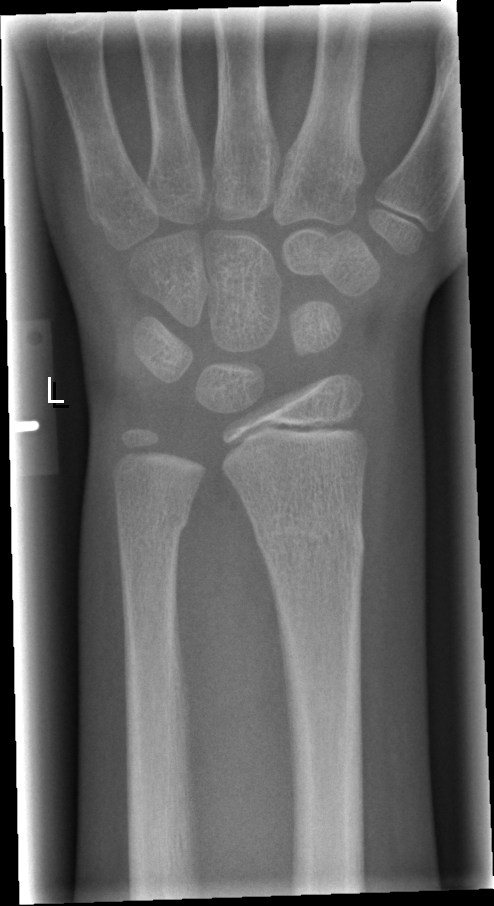

PA/AP projection, left wrist XR, female, 8.6 yo
Fracture: (left=256, top=511, right=367, bottom=568), (left=110, top=501, right=197, bottom=551)